R plain radiograph of the wrist · lateral projection · pediatric patient (female, age 10.3) · 542x1010 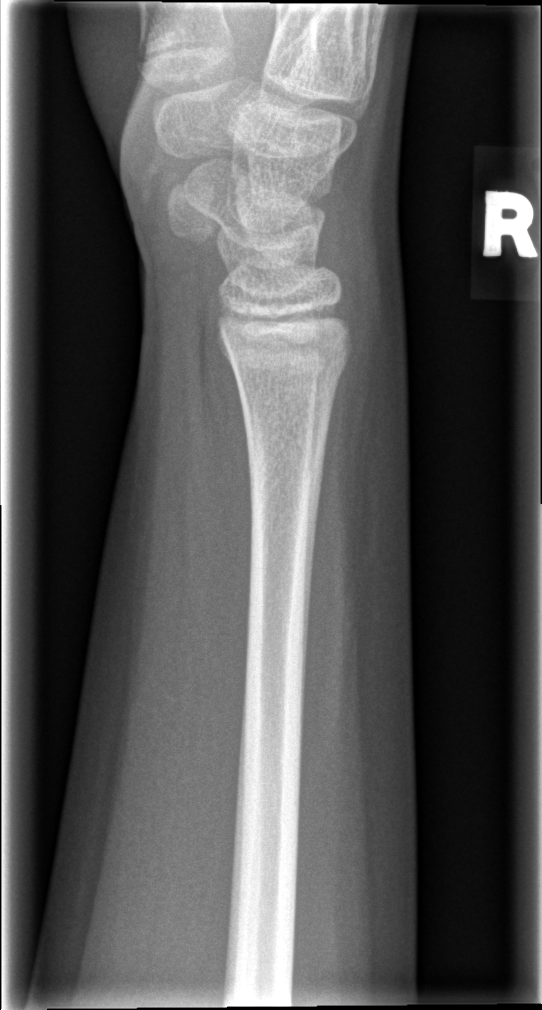
(bounding boxes in image-pixel xyxy)
AO classification: 23r-M/2.1
fracture: 1 @ (232, 339, 354, 400)